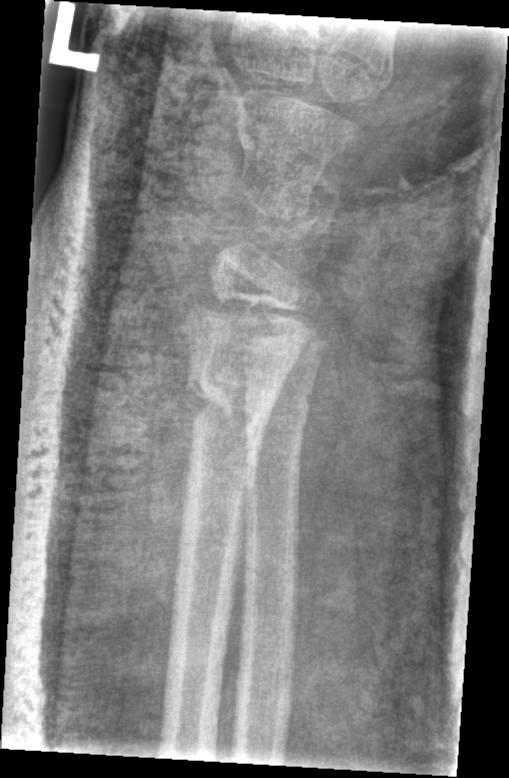 Left plain radiograph of the wrist · lat view · in cast · detector: Siemens:
- AO/OTA classification: 23r-M/3.1; 23u-M/2.1.
- Fx — (left=183, top=365, right=282, bottom=446).